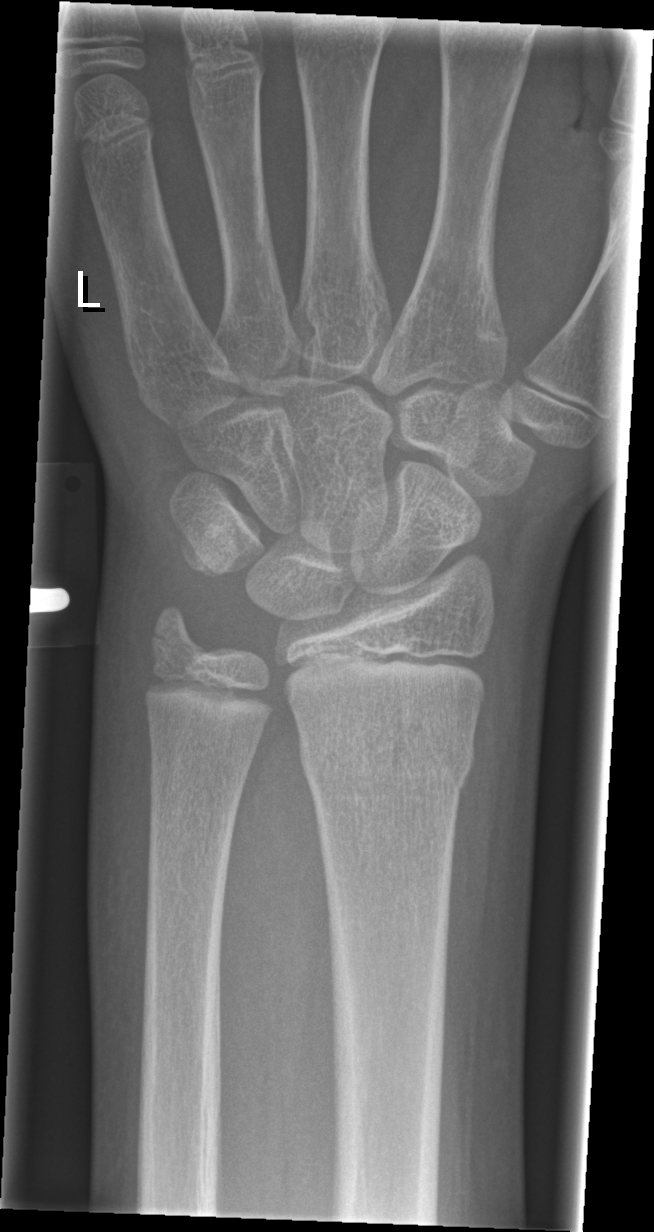

L wrist XR, PA/AP projection, male, 14.2 yo, 94.2 mm image width, image size 654x1232
{
  "fracture": "2 @ (left=296, top=718, right=478, bottom=799) (left=146, top=604, right=219, bottom=665)"
}